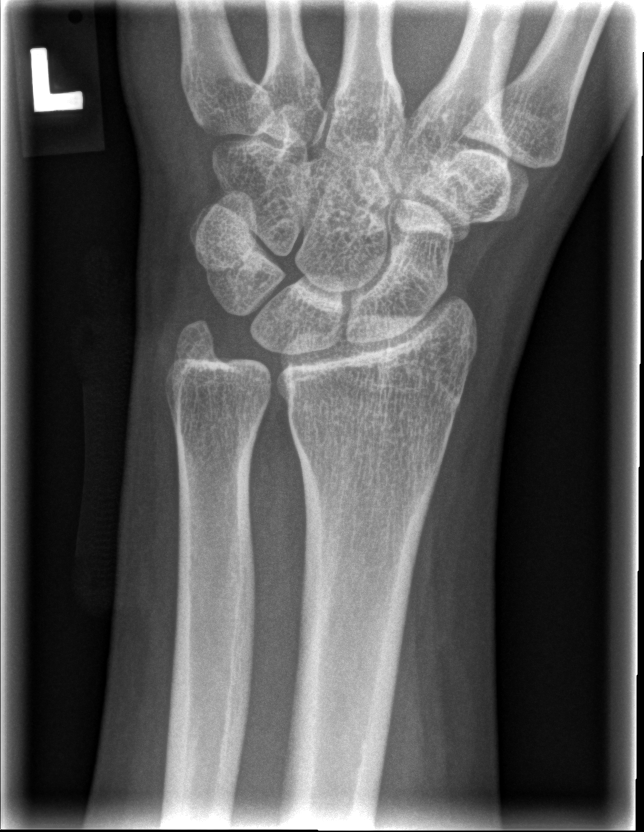

Posteroanterior view | left wrist plain film | index exam
Bone fracture: none labeled